L wrist X-ray, AP, 17.3-year-old male, in cast — 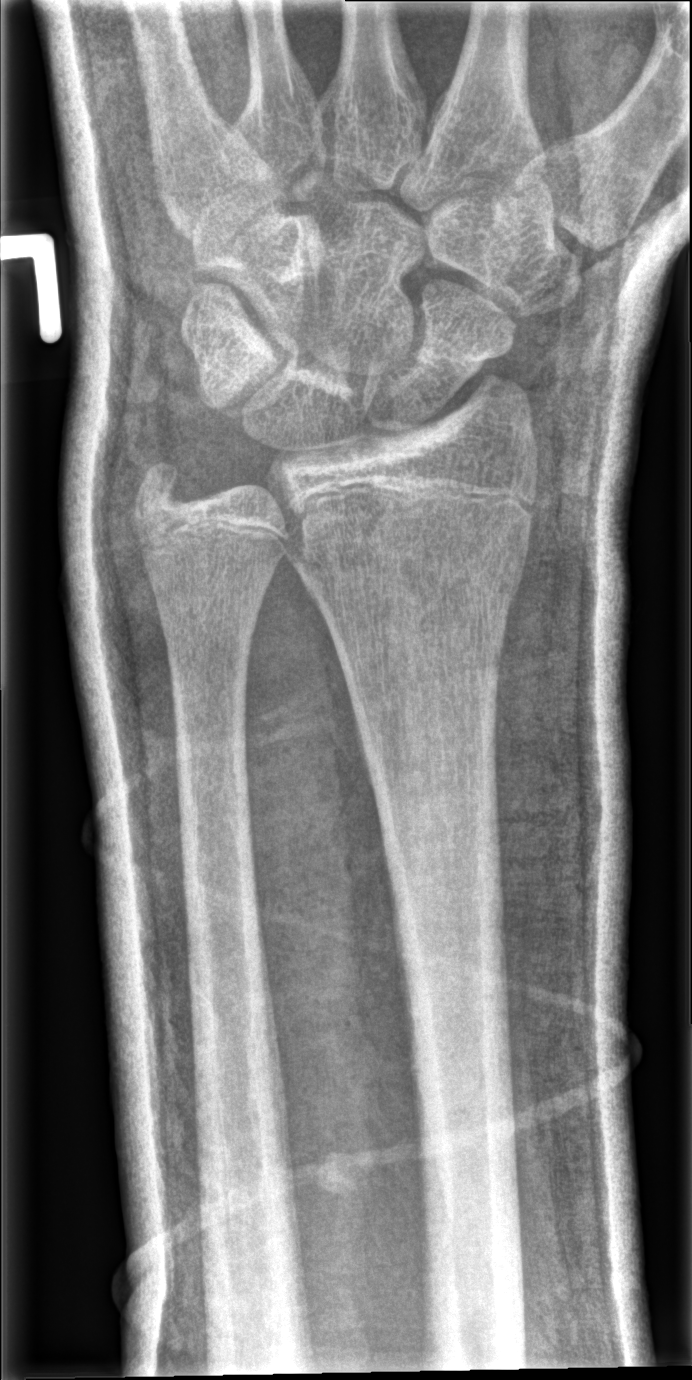
Fx: [283, 510, 532, 628].
AO/OTA classification: 23r-M/3.1.